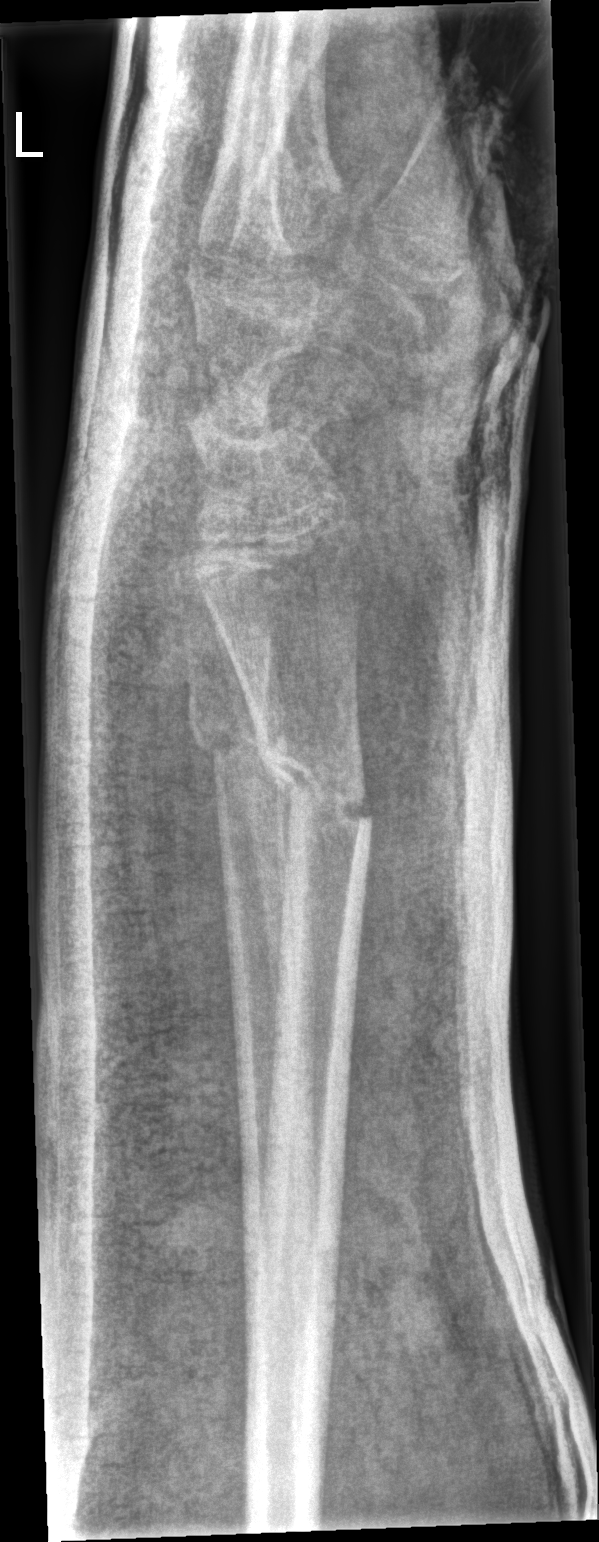 Left wrist XR · lat · 15.3y M · imaged through cast —
Fx = 2 @ <255,729>-<379,846>; <184,703>-<291,795>